Posteroanterior view · right wrist X-ray · 7.3-year-old male · subsequent exam:

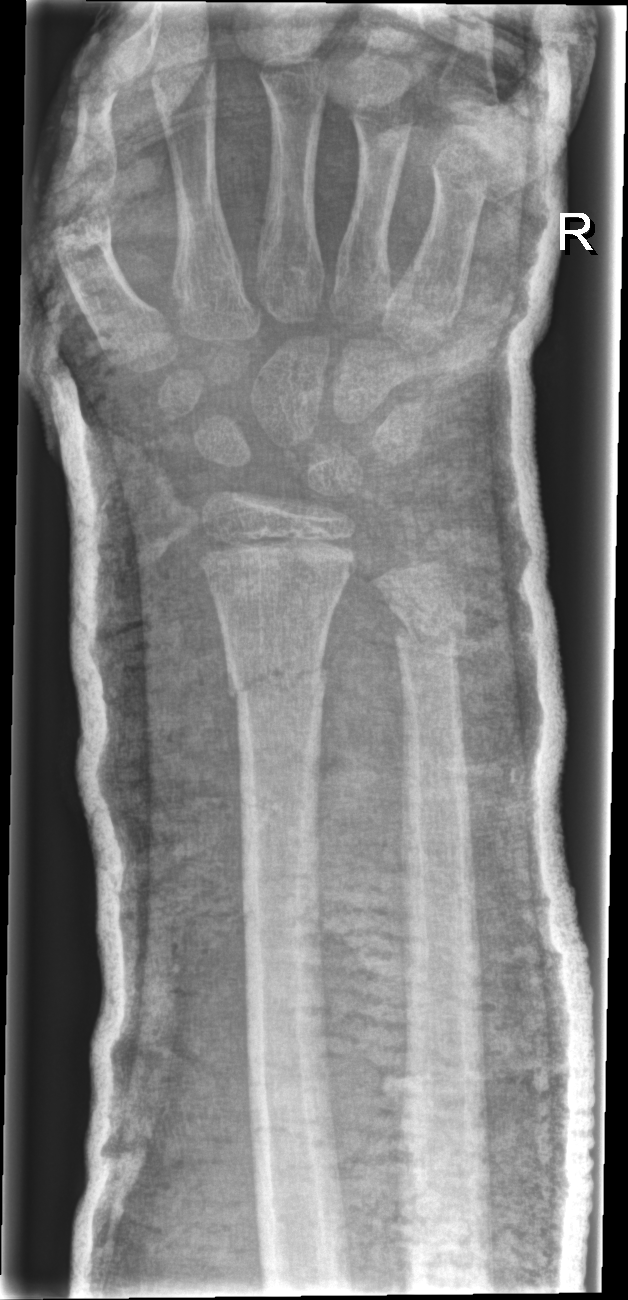

(bounding boxes in image-pixel xyxy)
Fx: 224 645 332 708; 390 606 470 665